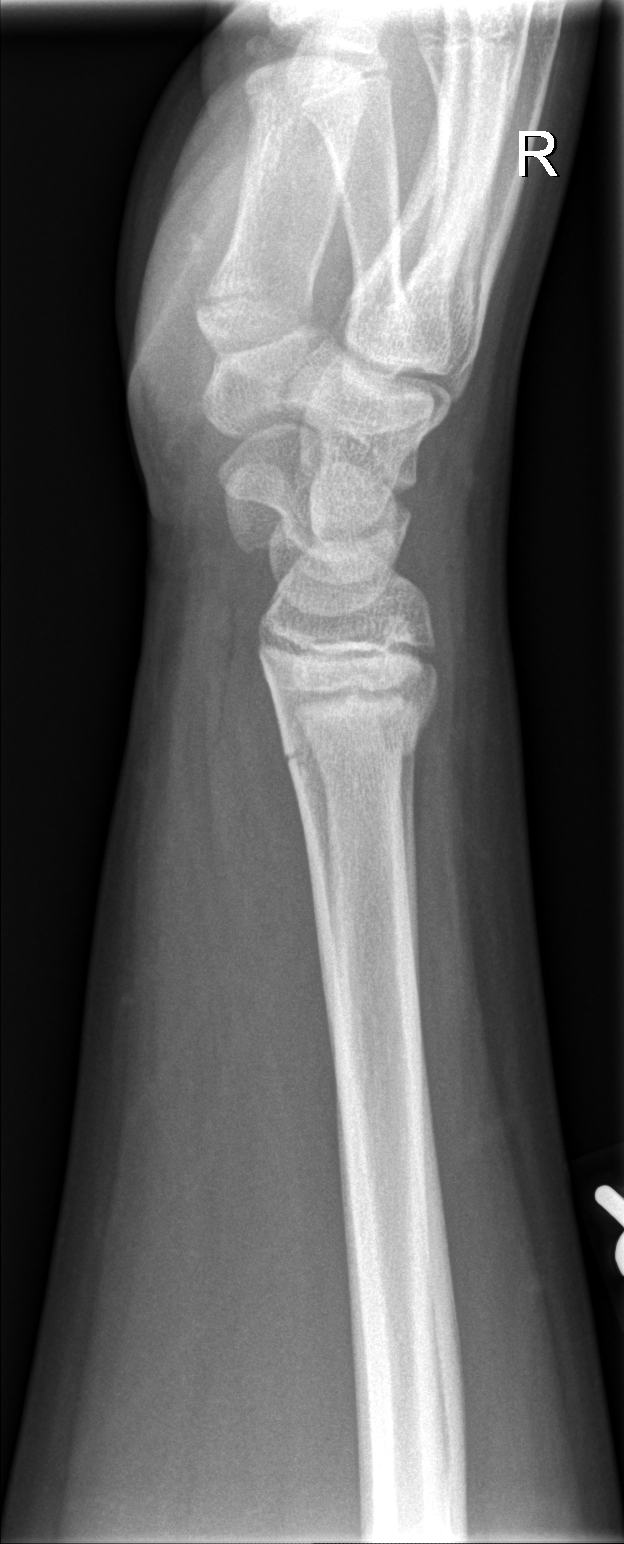 Lateral view | Rt wrist radiograph
- Coordinates are [x1, y1, x2, y2] in image pixels.
- One fracture at (274, 695, 443, 777).
- One pronator sign at (214, 625, 333, 1071).